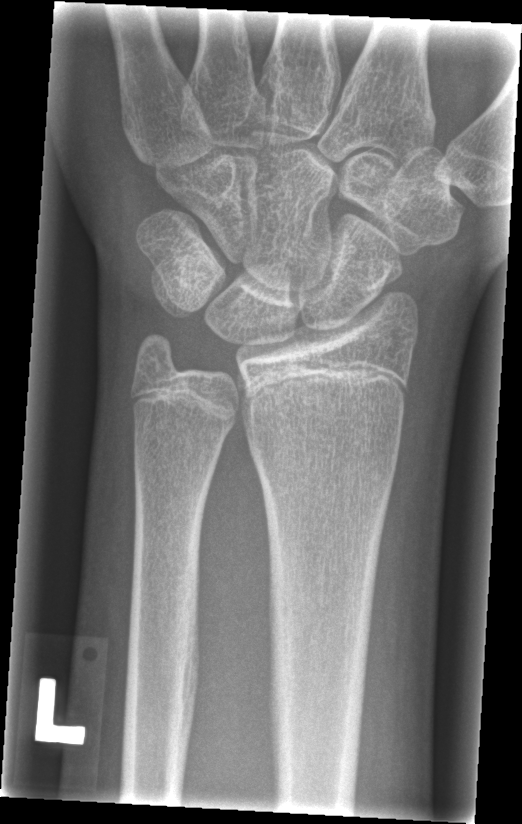

Left wrist XR; AP view; age 15.1 y, girl; initial study; image 75.2 mm wide —
Fx: none labeled